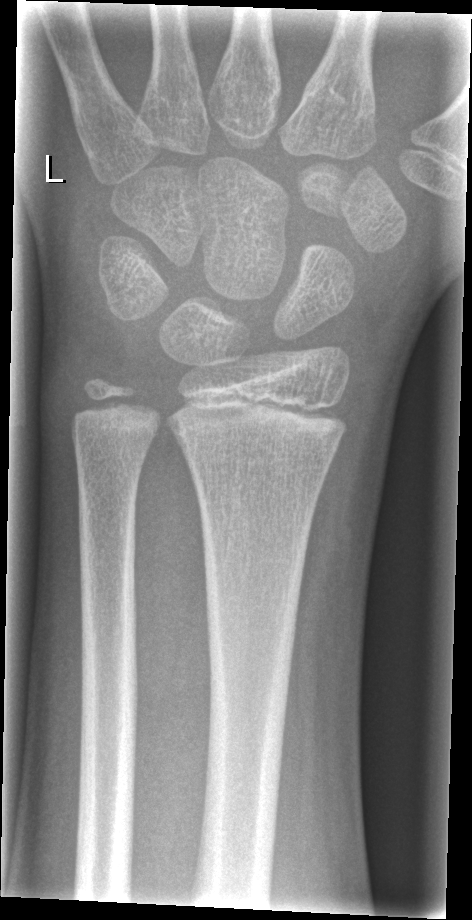 L pediatric wrist radiograph · frontal view · detector: Siemens · 68.0 mm image width · 472 x 920 px.
Fx: none labeled